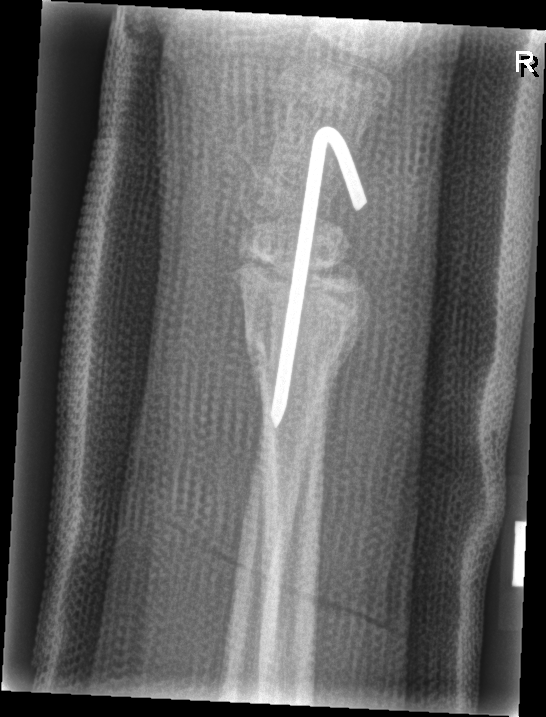

Lat view · Rt wrist XR · pediatric patient (female, age 9.9) · in cast · image 78.6 mm wide.
FINDINGS: (boxes as x1,y1,x2,y2 (top-left / bottom-right, pixel units)) Hardware: bbox(266, 120, 370, 430). AO/OTA classification: 23r-M/3.1. Fx: bbox(238, 331, 345, 394).